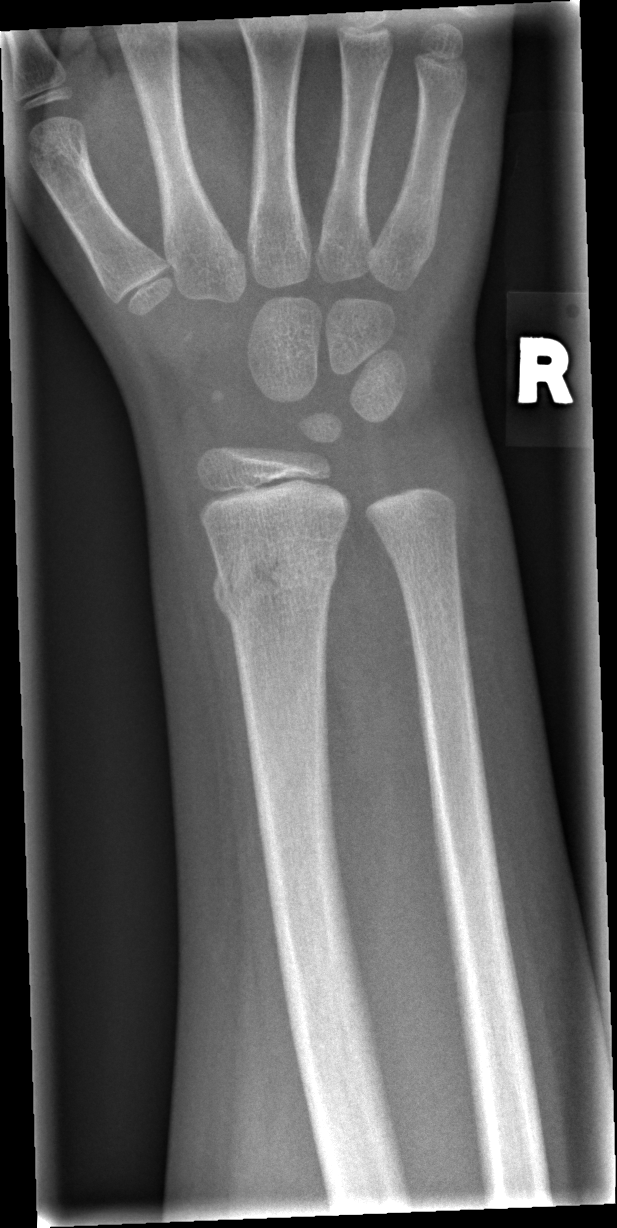 Right plain radiograph of the wrist | PA view:
- Fracture classified AO/OTA 23r-M/2.1.
- Fracture: <210,542>-<341,622>.